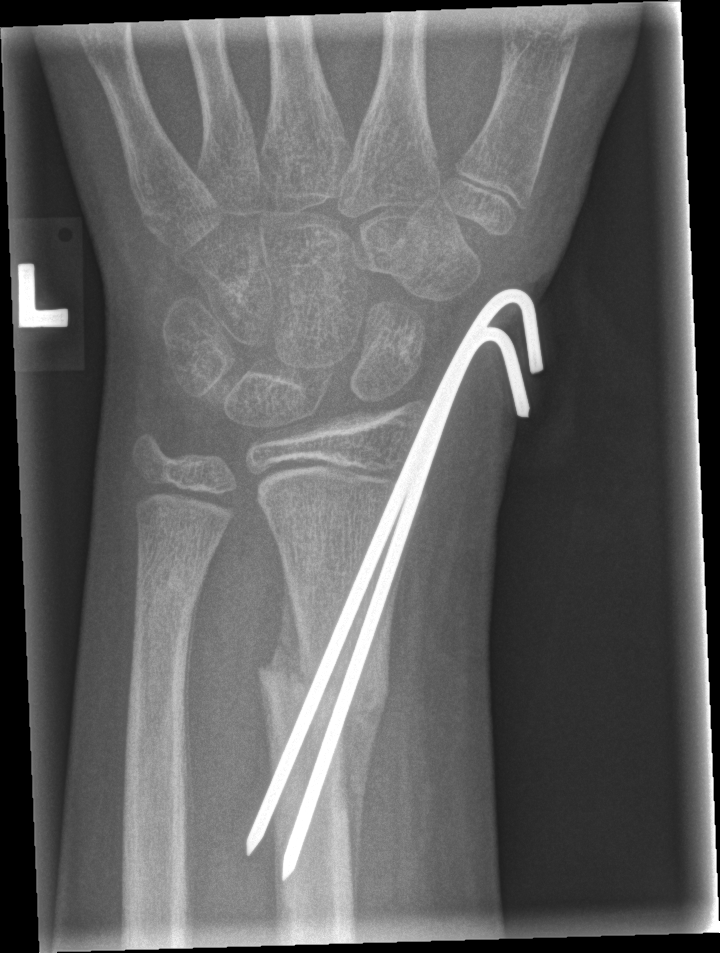 Posteroanterior | L wrist X-ray | image width 103.7 mm
* Periosteal thickening identified at 334,686,388,931
  182,565,209,820
  257,562,303,686.
* Fx: 251,646,396,741; 133,566,208,622.
* One metallic implant at 242,282,545,884.